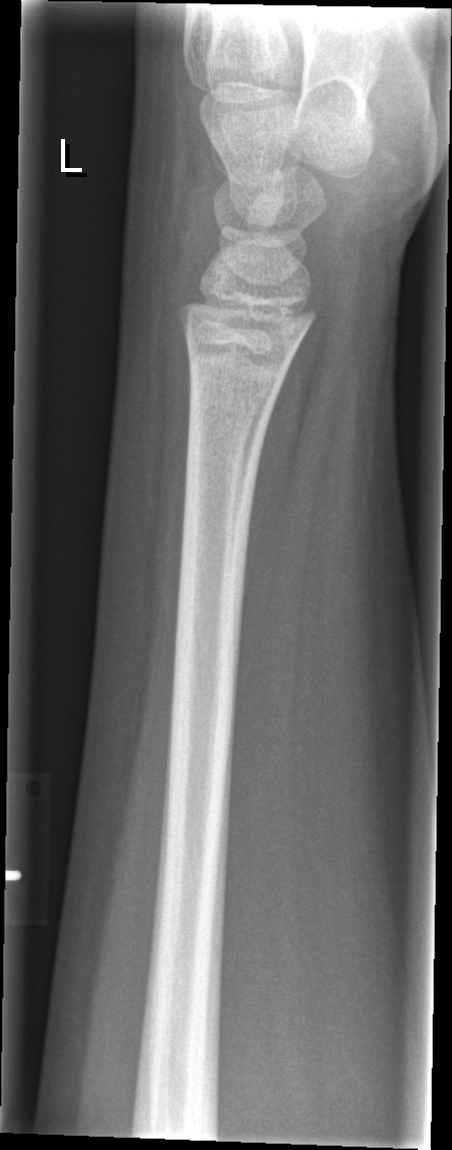
Lat view · left wrist X-ray —
  fracture: none labeled